Rt wrist radiograph | frontal — 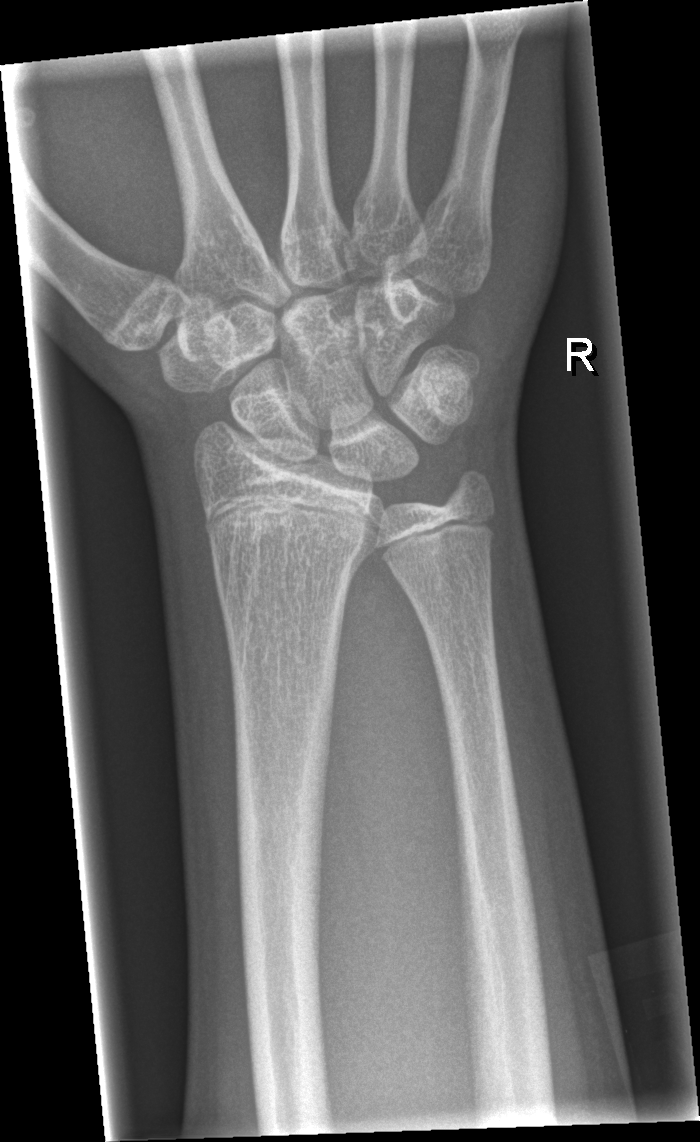

fracture = none labeled